AP view; R wrist plain film:
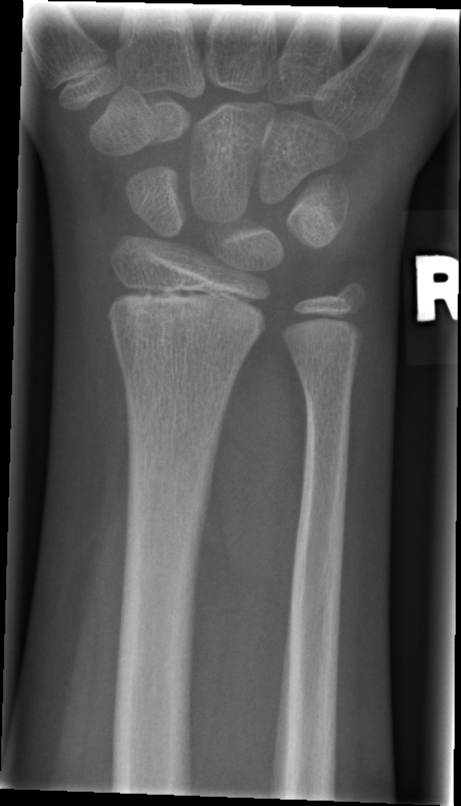

bone fracture: present but not clearly seen in this view